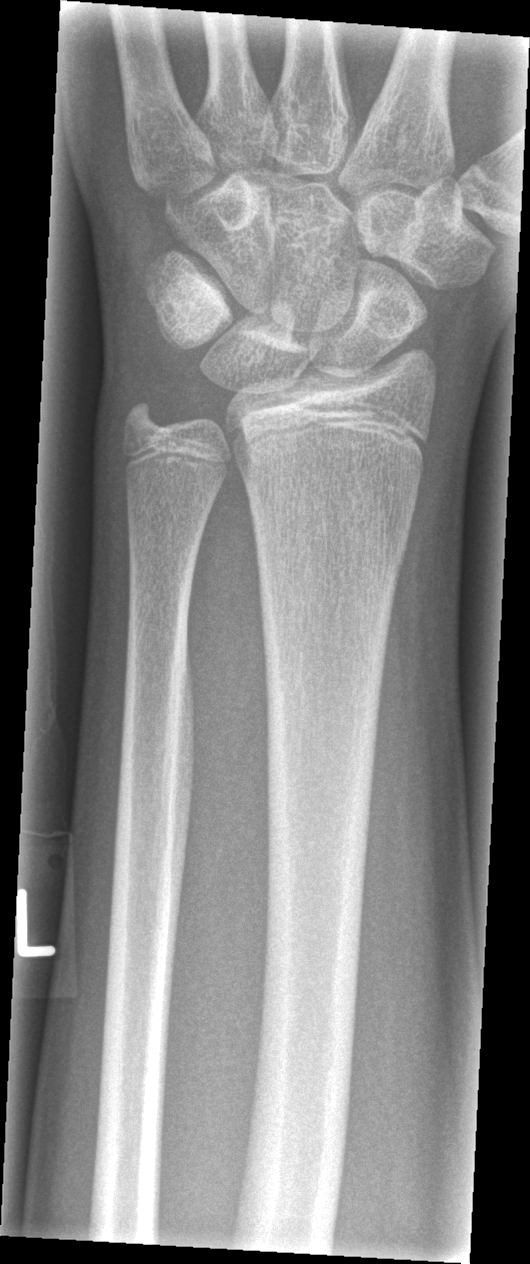 PA | left wrist XR | 530x1264 —
- No fracture annotation.